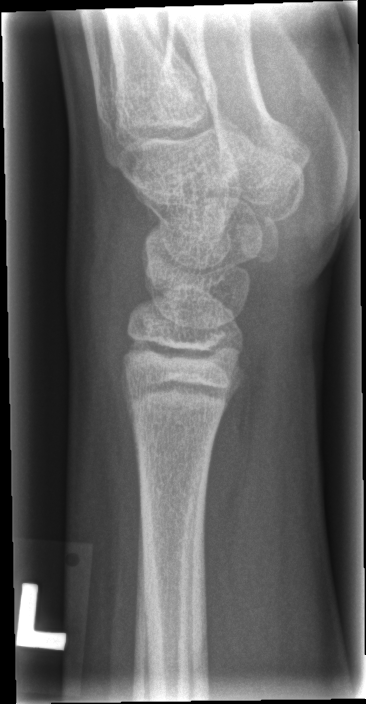 Left wrist radiograph · lateral projection · girl, 11.1 yo.
No fracture bounding box.